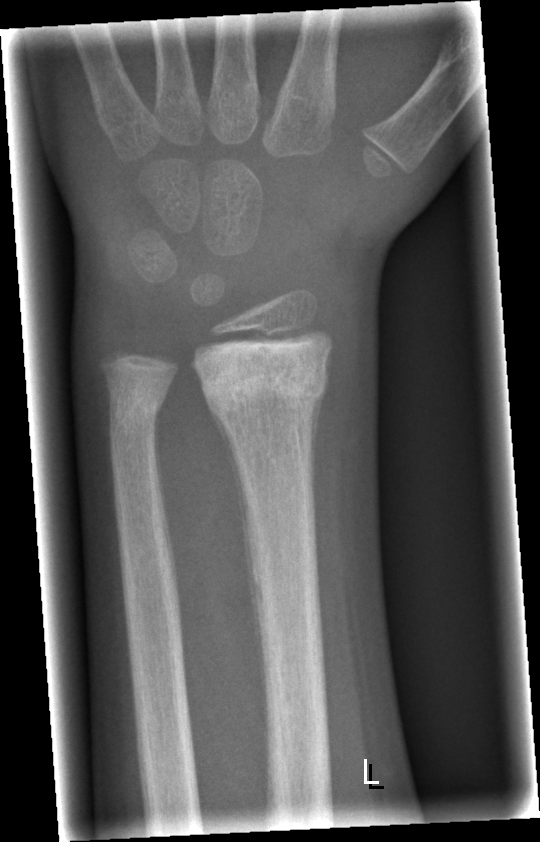 AP projection; left wrist pediatric wrist radiograph; follow-up.
FINDINGS — (bounding boxes in image-pixel xyxy) Two periosteal new bone at <207,402>-<262,691>, <308,387>-<328,524>. Two Fx at <192,330>-<335,424>; <103,372>-<171,433>. Decreased bone density (osteopenia).